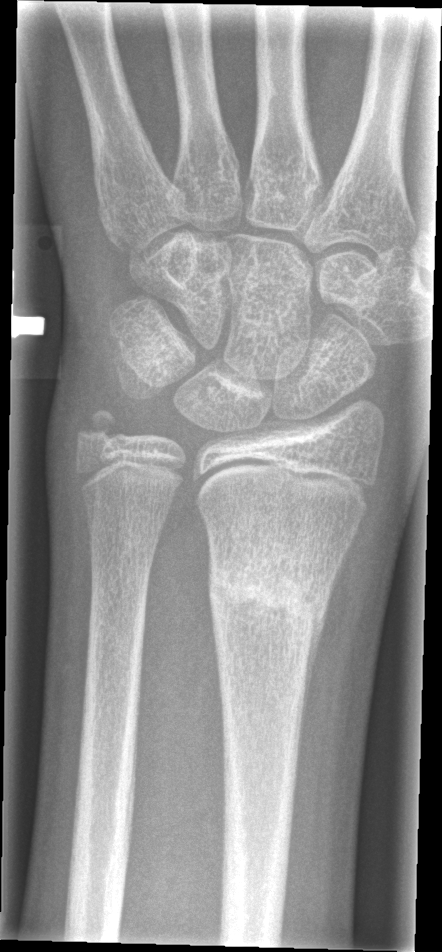

L wrist plain film · PA view · female, 13.7 yo · follow-up study · Siemens · image size 442x952.
Osteopenia.
AO/OTA classification: 23r-M/3.1; 23u-E/7.
Two fractures at bbox(204, 538, 334, 639) bbox(72, 403, 126, 457).
Periosteal reaction identified at bbox(293, 586, 333, 798).